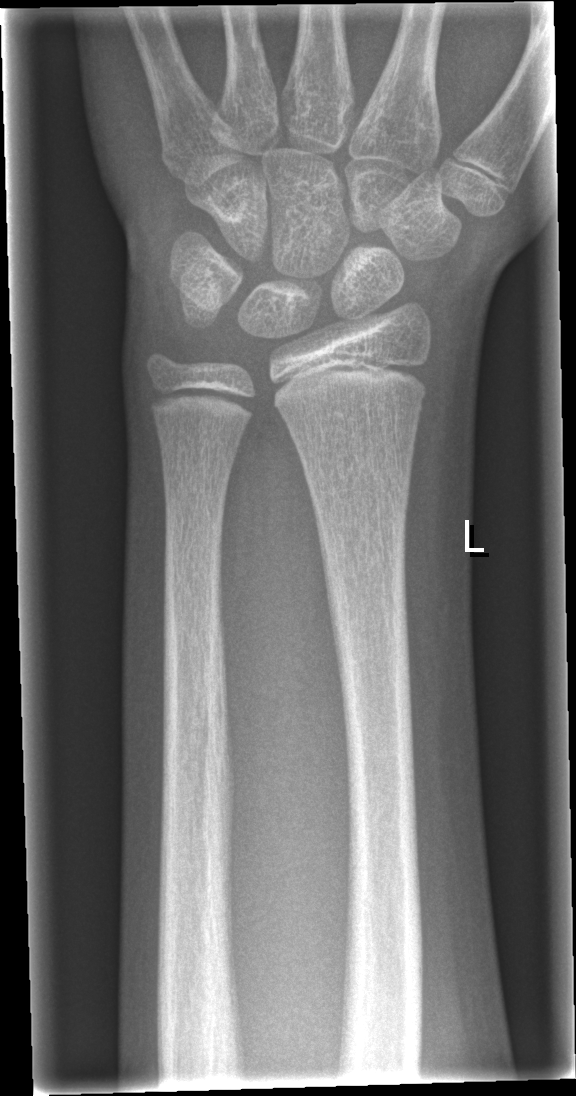
Lt pediatric wrist radiograph; frontal projection; 576 by 1096 pixels:
FINDINGS: AO/OTA classification: 23r-M/2.1. Fracture present but not clearly seen in this view.